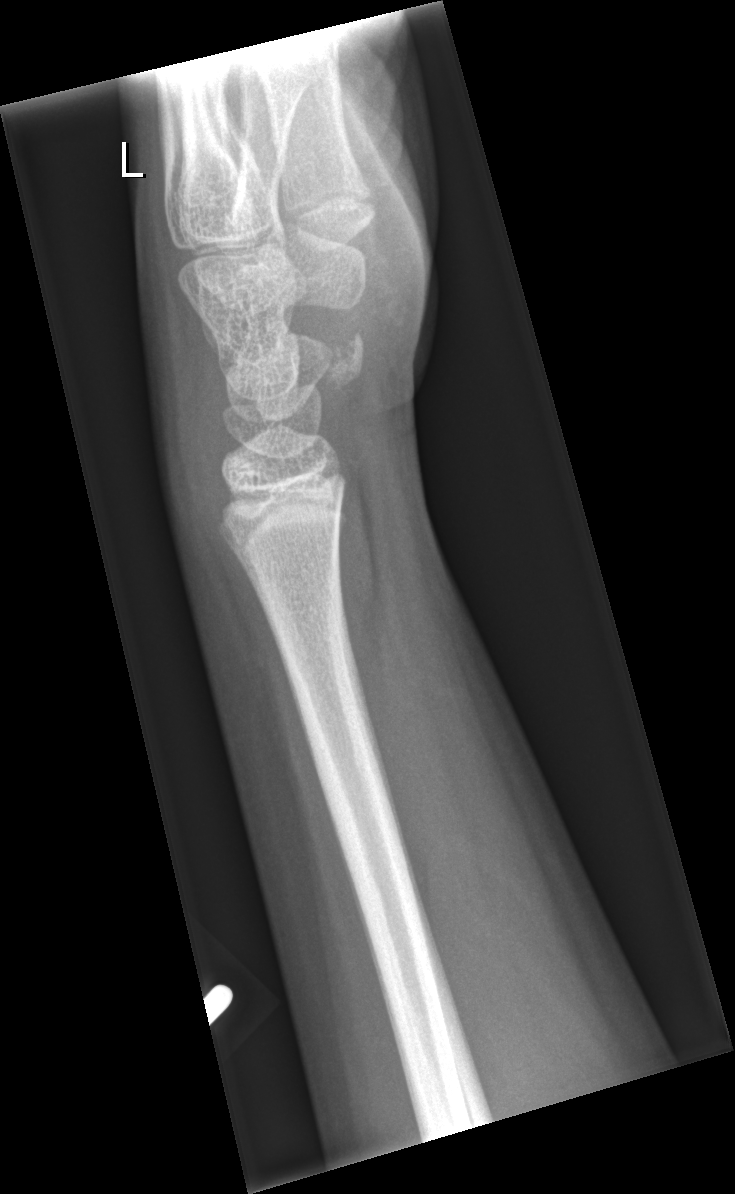
Lat projection; L plain radiograph of the wrist; image width 105.8 mm:
  fracture: none labeled